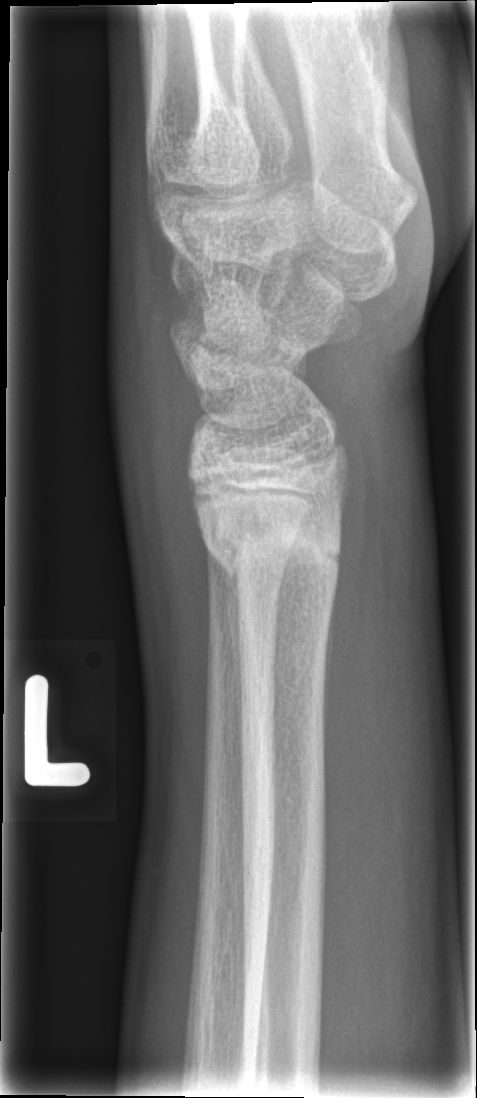 Left wrist plain film | lateral projection —
periosteal new bone = (200, 526, 246, 751), (320, 571, 338, 785)
osteopenia = present
fracture = (194, 506, 346, 596)
AO/OTA = 23r-M/3.1; 23u-E/7